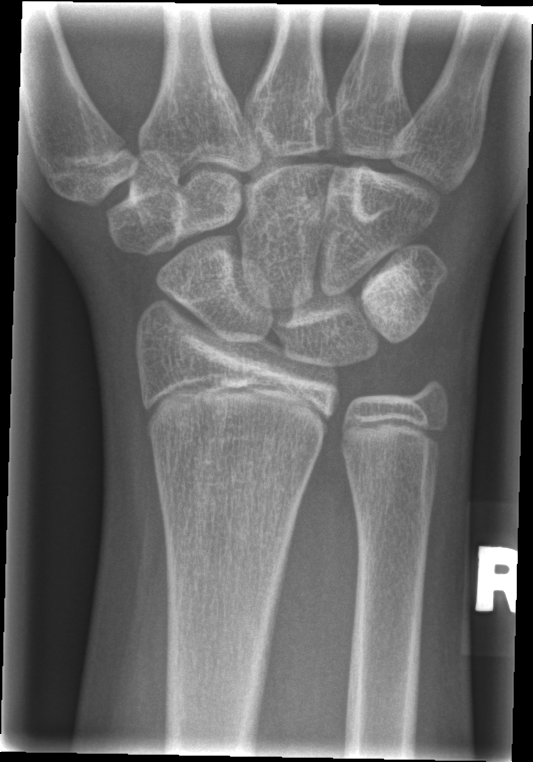
Right wrist X-ray; frontal projection; initial study
• No Fx annotated.